Lt pediatric wrist radiograph, frontal view, pediatric patient (male, age 14.5), 732 by 986 pixels: 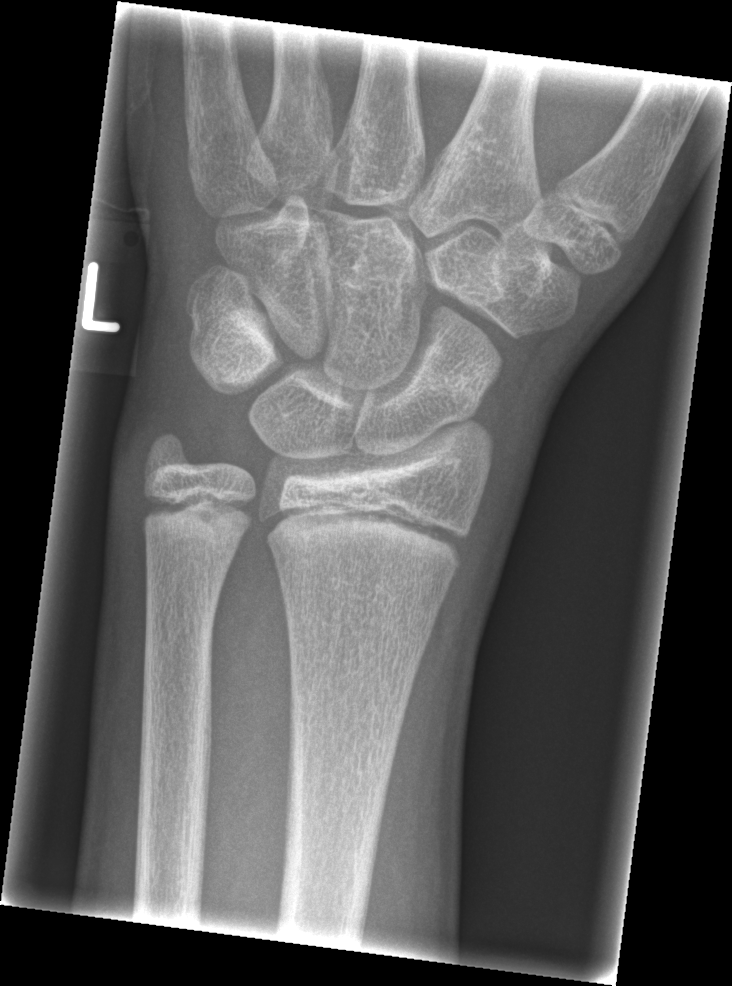

Fx: none.